Rt wrist X-ray; lateral; 6.2-year-old female; initial study —

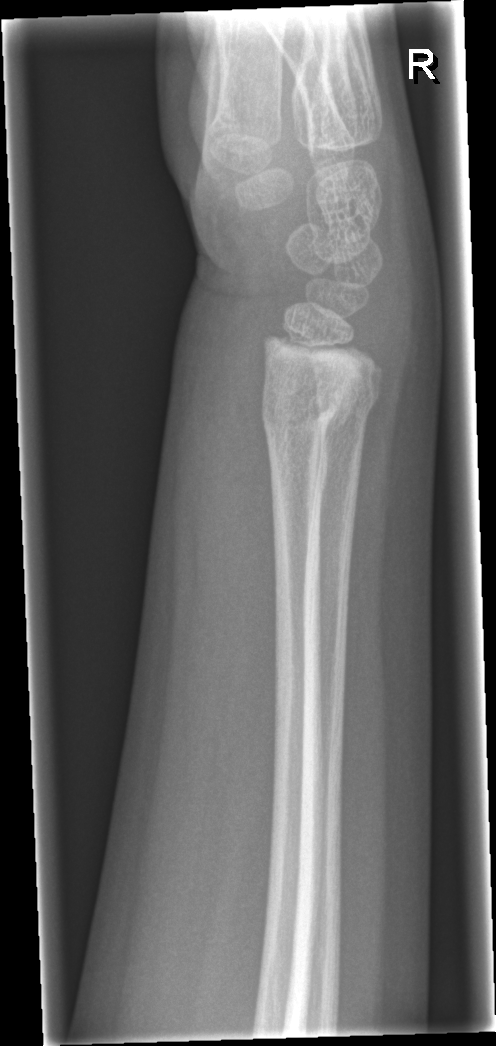 Boxes as x1,y1,x2,y2 (top-left / bottom-right, pixel units). Fx — [x1=257, y1=341, x2=377, y2=450] [x1=313, y1=371, x2=387, y2=425]. Fracture classified AO/OTA 23-M/2.1.